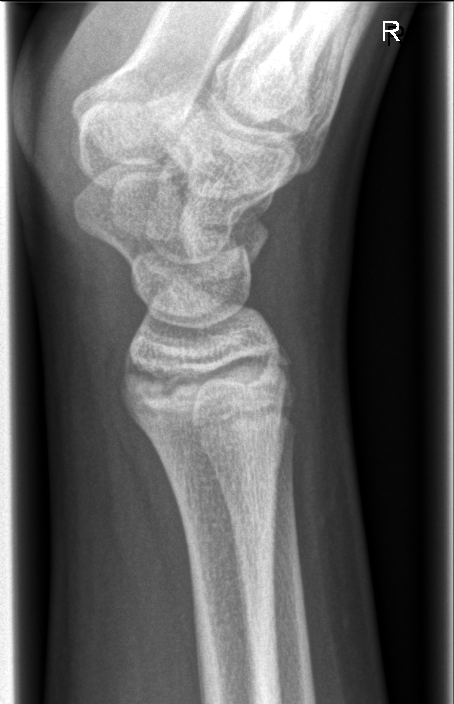 Right wrist pediatric wrist radiograph | lat projection.
- No fracture bounding box.